Frontal view · left wrist pediatric wrist radiograph — 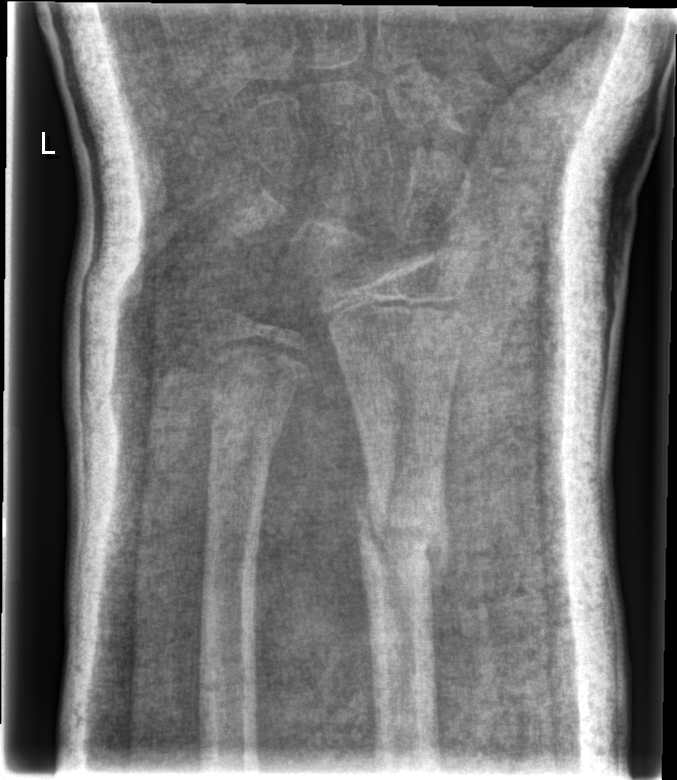
(pixel coordinates, top-left origin, xyxy)
Bone fracture = (353, 481, 451, 588)
Periosteal reaction = 1 @ (430, 517, 452, 670)